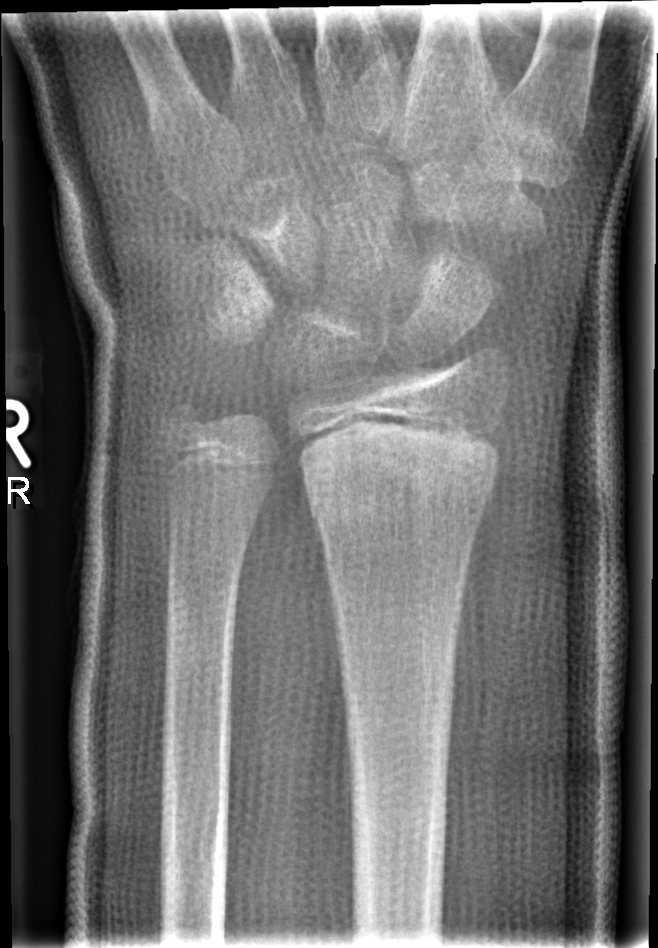
L pediatric wrist radiograph; frontal view; imaged through cast; image width 94.8 mm:
Bone fractures — 297,436,503,548 | 155,393,214,453. AO code 23r-E/2.1; 23u-E/7.